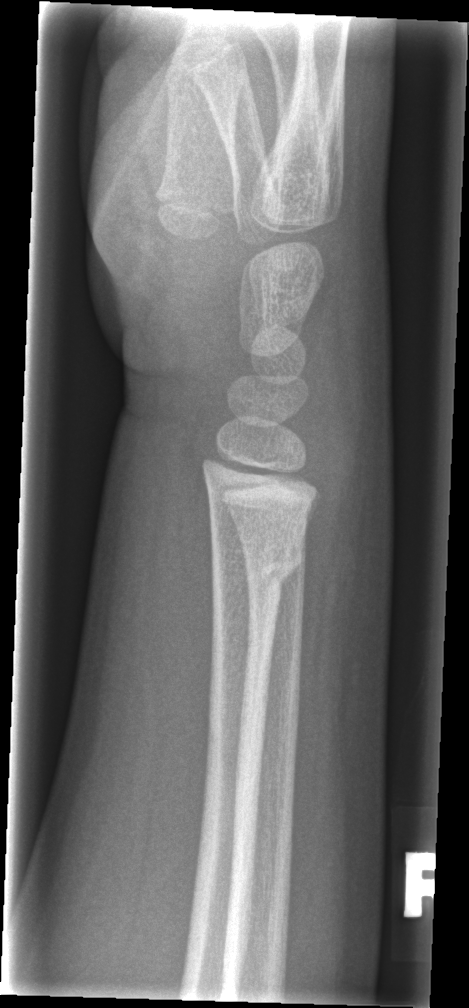

Lat view; R plain radiograph of the wrist; 5.7-year-old male; detector: Siemens.
(boxes as x1,y1,x2,y2 (top-left / bottom-right, pixel units))
Q: Fracture present?
A: One bone fracture at <205,531>-<309,606>